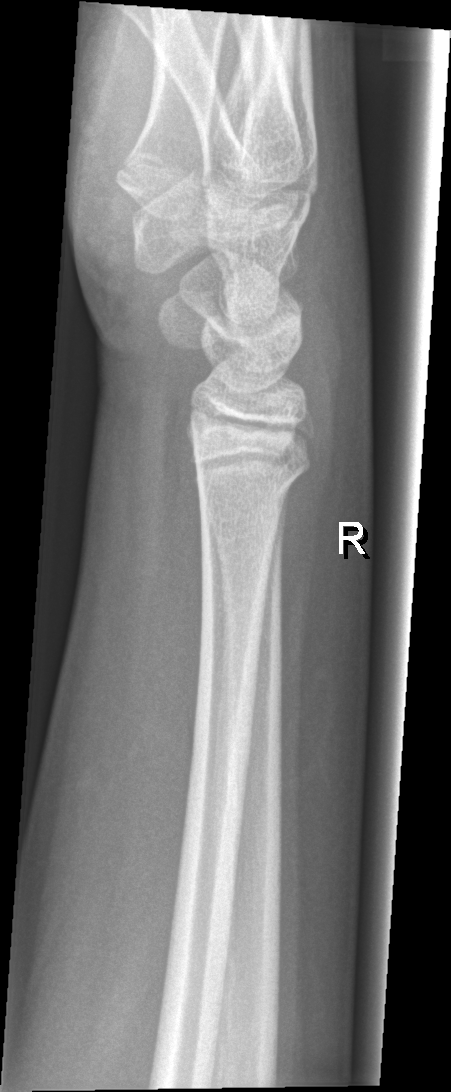

R wrist plain film · lateral view · detector: Siemens —
# boxes as x1,y1,x2,y2 (top-left / bottom-right, pixel units)
ao: 23r-M/2.1; 23u-E/7
fracture: 1 @ [196, 464, 304, 518]